AP view · R wrist plain film · age 17.6 y, boy
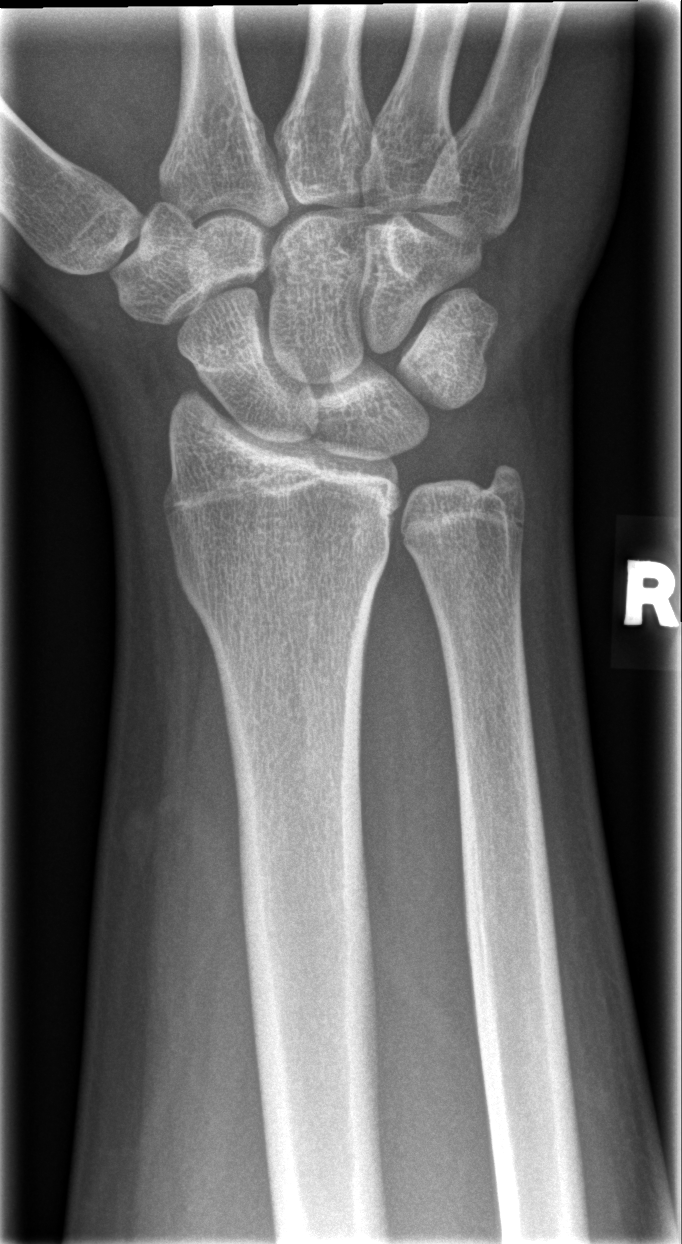
FINDINGS — No fracture bounding box.